Lat · left wrist plain film · 12.7-year-old boy · cast present · 548x1034
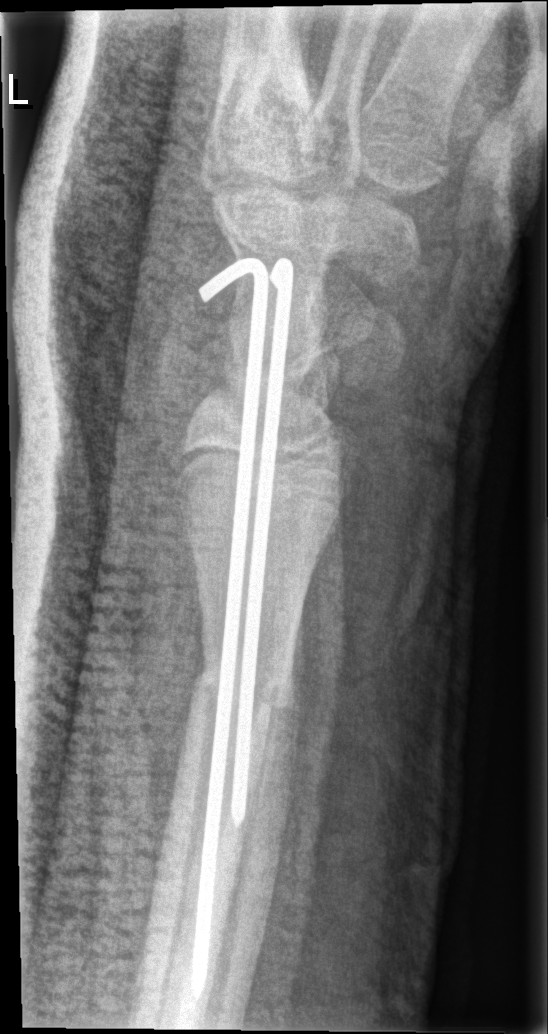 One bone fracture at [x1=186, y1=658, x2=298, y2=716]. Hardware: [x1=186, y1=253, x2=296, y2=1003].